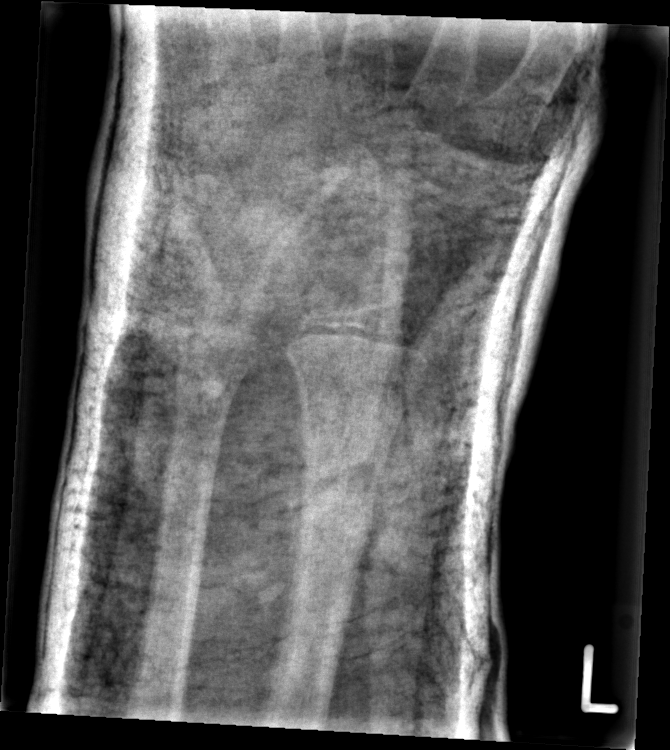

Posteroanterior projection, Lt wrist plain film, follow-up, cast in situ, image 96.5 mm wide
{
  "ao": "23r-M/3.1",
  "fracture": "present but not clearly seen in this view"
}